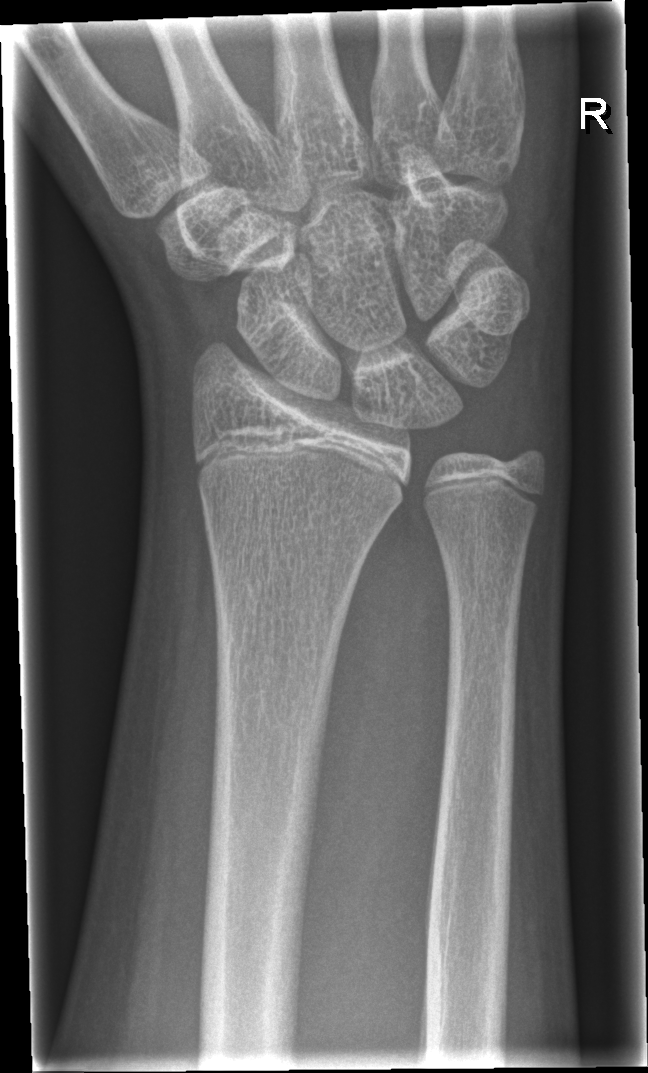
Rt wrist XR; PA view; age 14.6 y, boy; index exam.
Fracture = none labeled